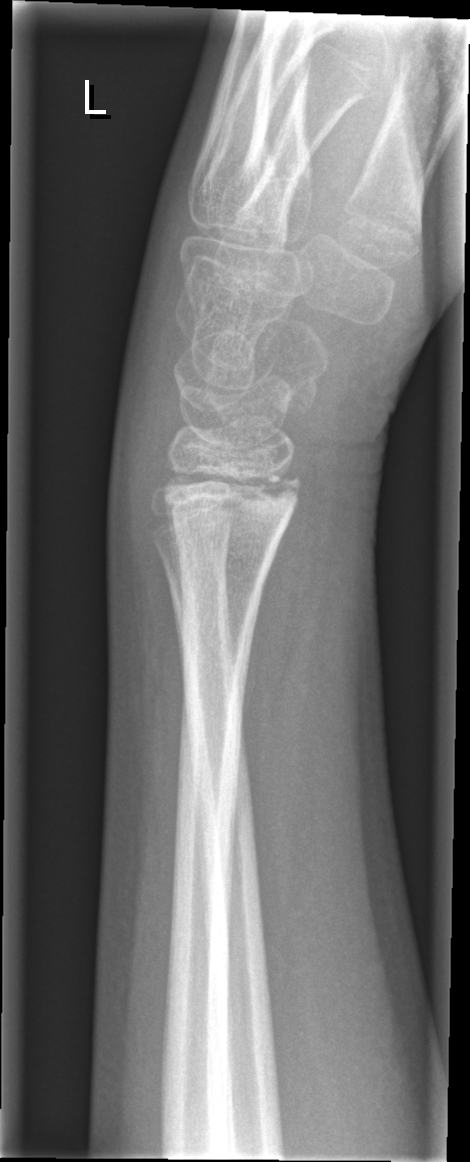
Left plain radiograph of the wrist, lat, 10.8-year-old boy, image size 470x1162:
* Osteopenic.
* Bone fracture identified at <159,458>-<303,527>.